PA/AP, right wrist radiograph, age 13 y, boy, cast present 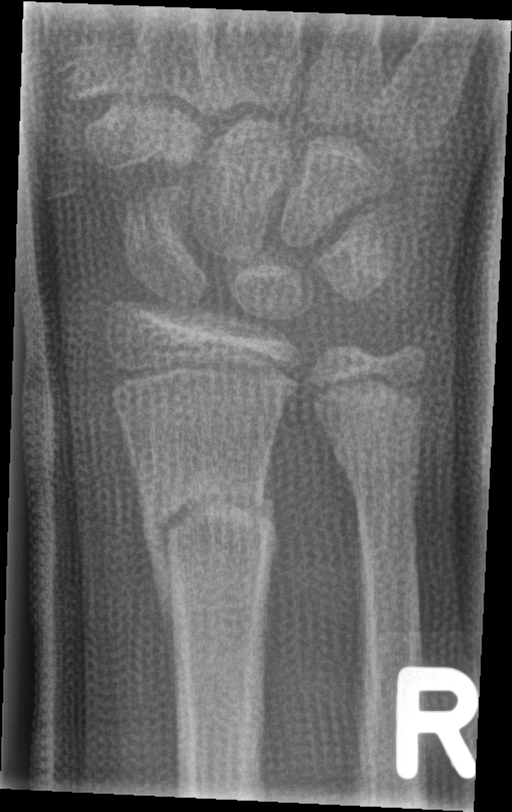 {
  "periostealreaction": "1 @ (left=141, top=508, right=178, bottom=721)",
  "ao": "23r-M/3.1; 23u-M/2.1",
  "fracture": "(left=135, top=471, right=279, bottom=650), (left=338, top=442, right=423, bottom=520)"
}